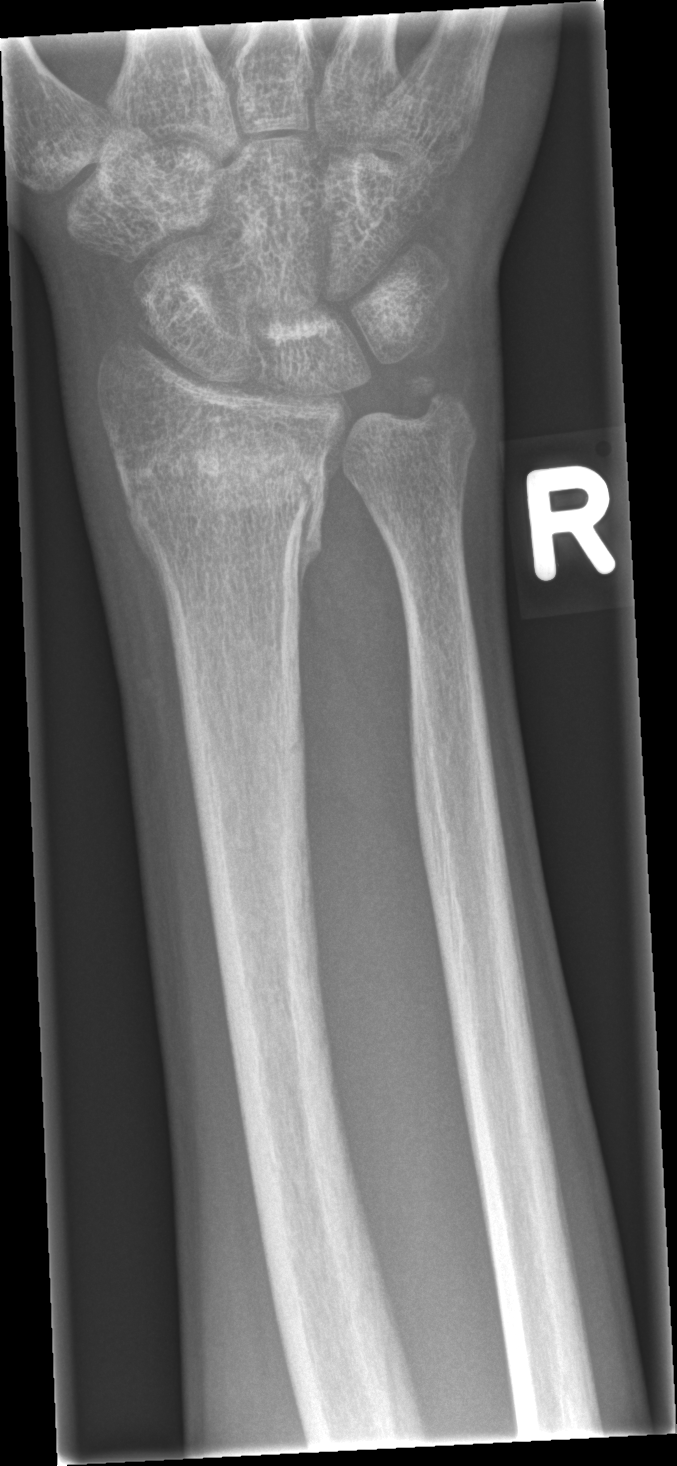 Right wrist XR, PA/AP view, follow-up, 677 by 1466 pixels
• Two bone fractures at bbox(115, 416, 327, 579), bbox(400, 363, 476, 429).